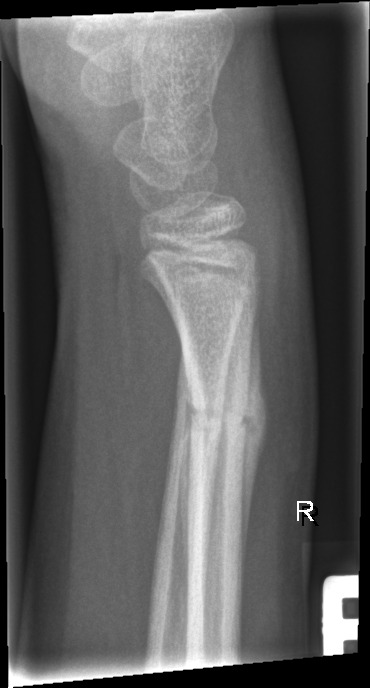

Right pediatric wrist radiograph | lat | subsequent exam —
Pixel coordinates, top-left origin, xyxy. Periosteal reaction — <237,305>-<269,571>. Bone fracture identified at <180,376>-<263,456>. Reduced bone mineral density. Fracture classified AO/OTA 23-M/3.1; 23u-E/7.